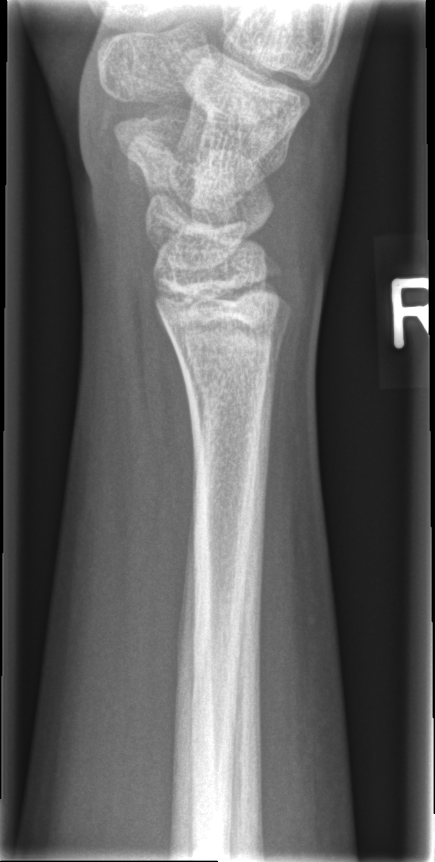 Lat view | right wrist pediatric wrist radiograph | initial study | acquired on Siemens:
{
  "fracture": "none labeled"
}